Lateral · right wrist radiograph · 16.3y F · 414 x 1136 px 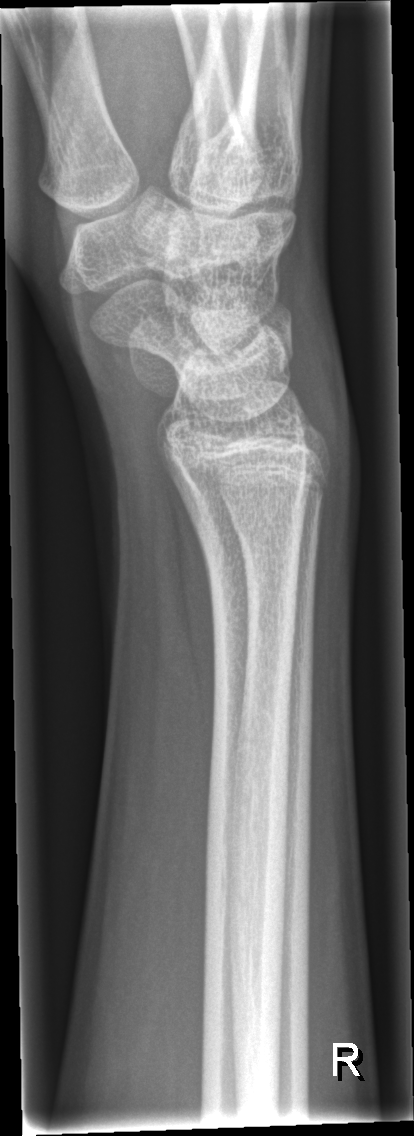 * No fracture labeled.